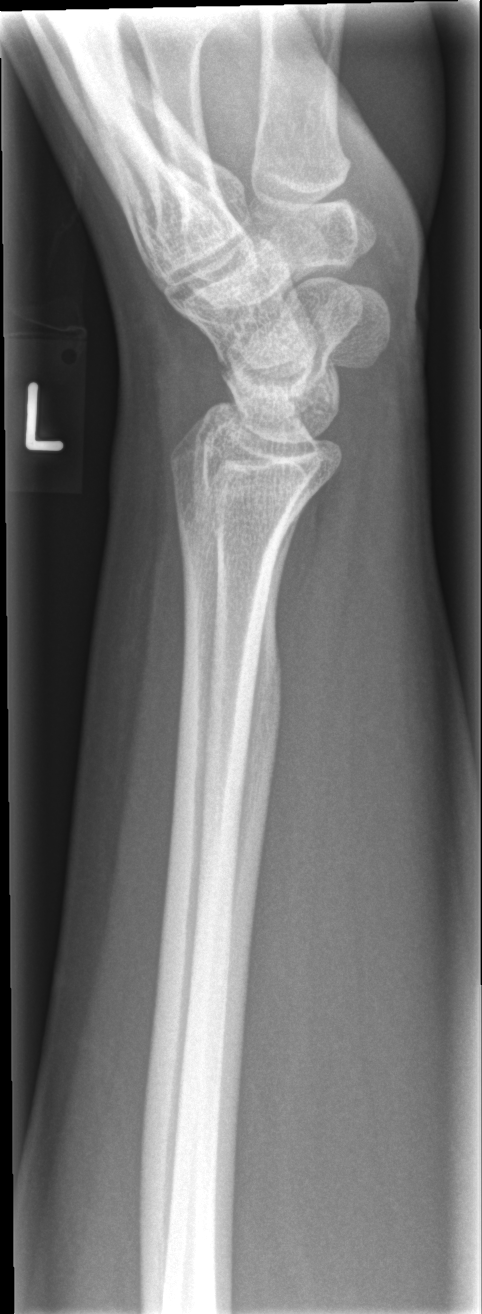
Lateral view, L plain radiograph of the wrist, initial study:
• Fx: none.